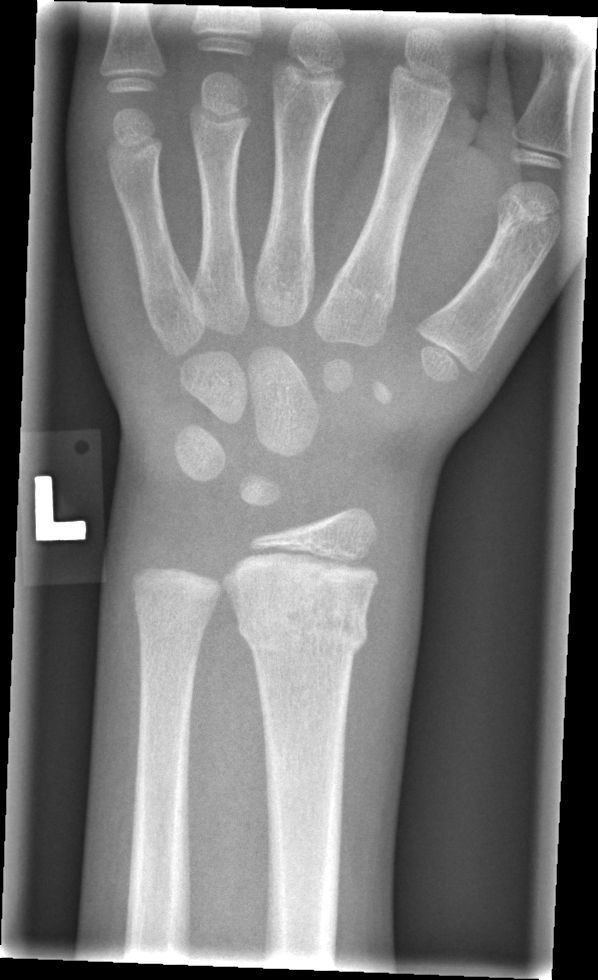
Left wrist plain film, posteroanterior view
Bone fracture: [x1=233, y1=588, x2=373, y2=662].
Fracture classified AO/OTA 23-M/2.1.